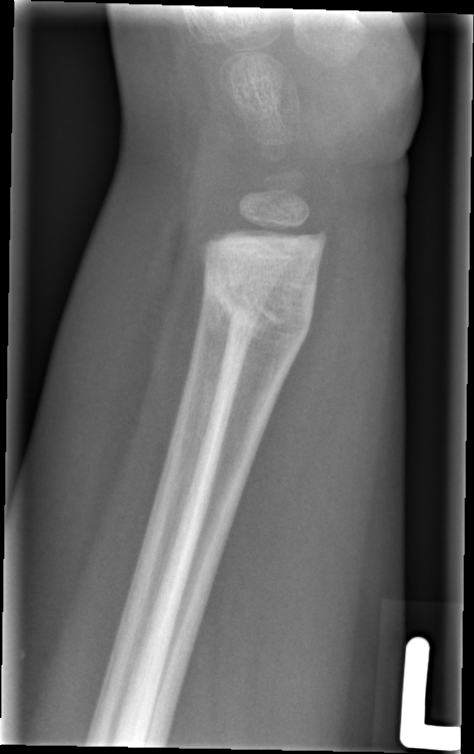 Left wrist plain radiograph of the wrist; lateral view; age 4.9 y, boy; 474 by 754 pixels —
FINDINGS — (pixel coordinates, top-left origin, xyxy) One periosteal new bone at 204,266,237,396. One Fx at 202,273,321,355. Osteopenia.